R wrist plain film, frontal: 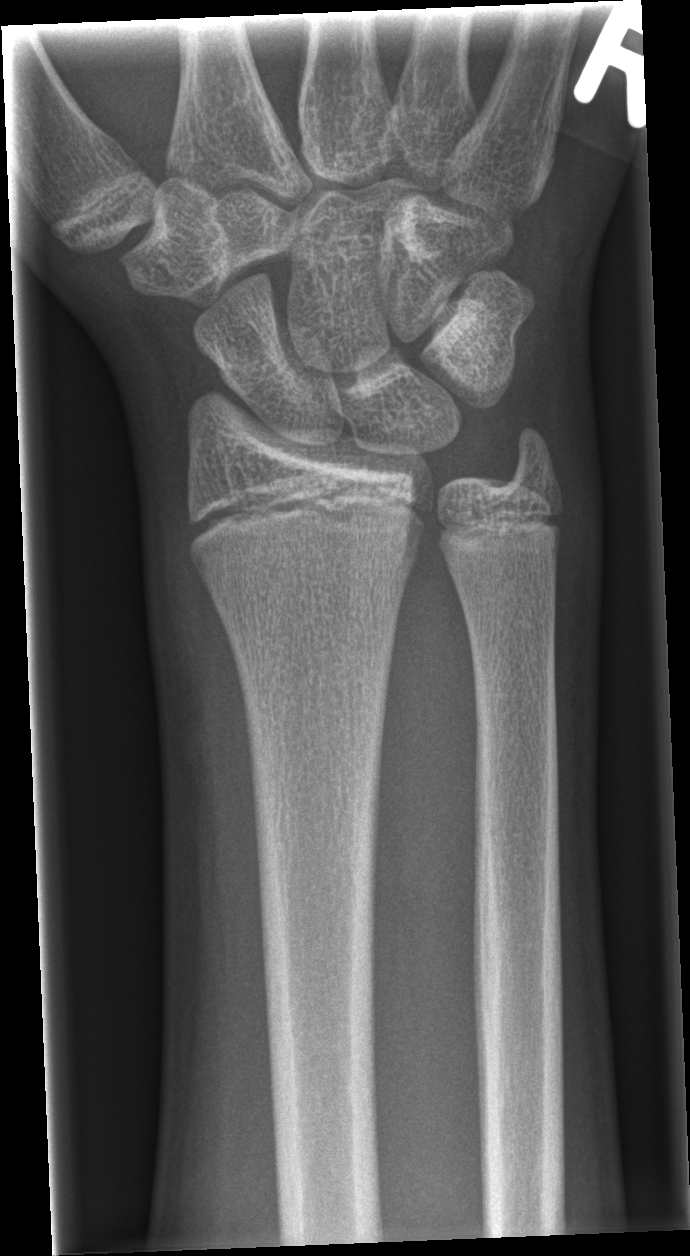
fracture = none labeled